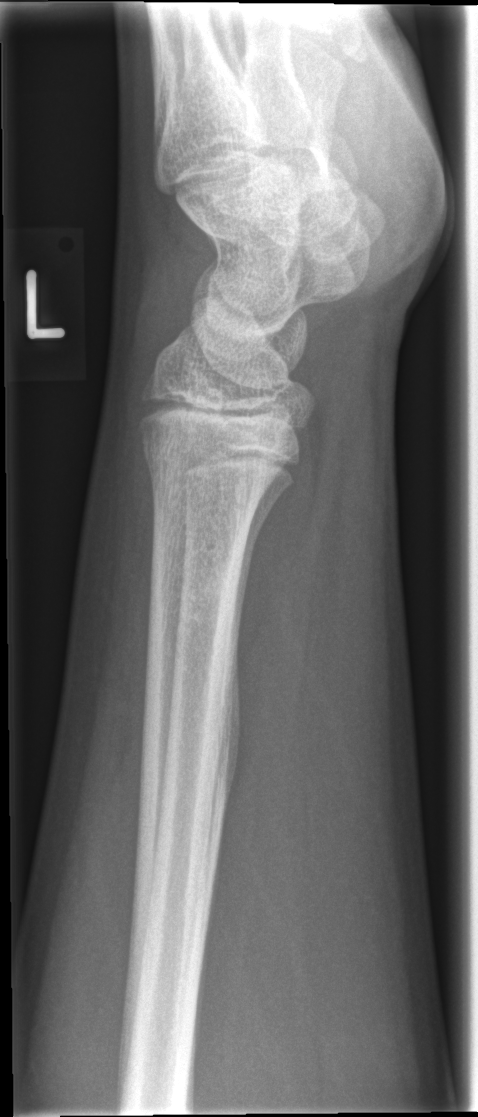

Left wrist pediatric wrist radiograph · lat projection · girl, 12.1 yo —
Bounding boxes in image-pixel xyxy.
Fracture: <137,422>-<286,496>.